Lat view · right wrist XR · pediatric patient (girl, age 10.3) · in cast · 708 by 1019 pixels: 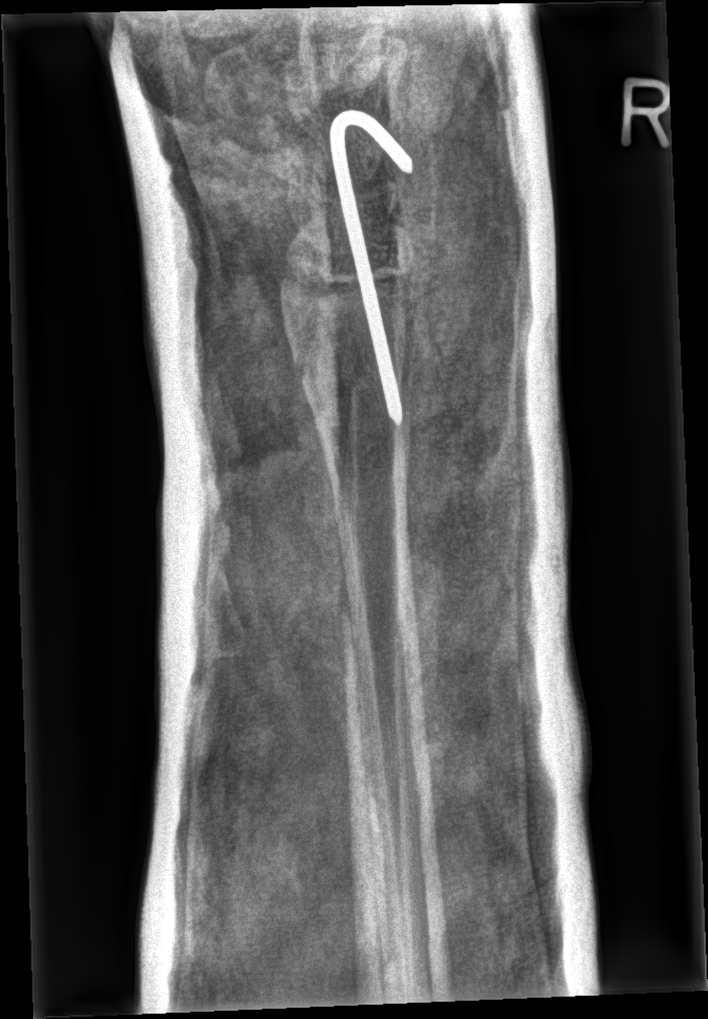
FINDINGS: Metal: (324, 104, 415, 427). Bone fracture identified at (274, 261, 428, 379). Fracture classified AO/OTA 23-E/2.1; 23u-M/2.1.